Right wrist X-ray; lateral; age 11.9 y, male —
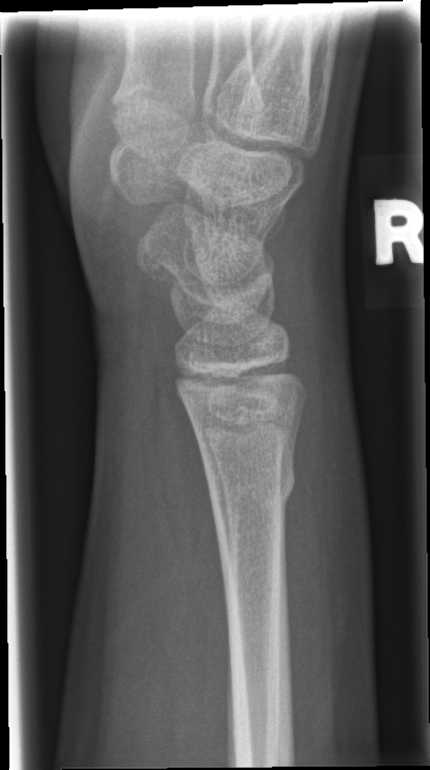 Q: AO code?
A: Fracture classified AO/OTA 23r-M/2.1
Q: Fracture present?
A: Fracture: [202, 454, 298, 514]
Q: Is there soft-tissue abnormality?
A: Soft-tissue finding: [283, 375, 373, 716]